Rt wrist XR · lateral view · girl, 9.8 yo:

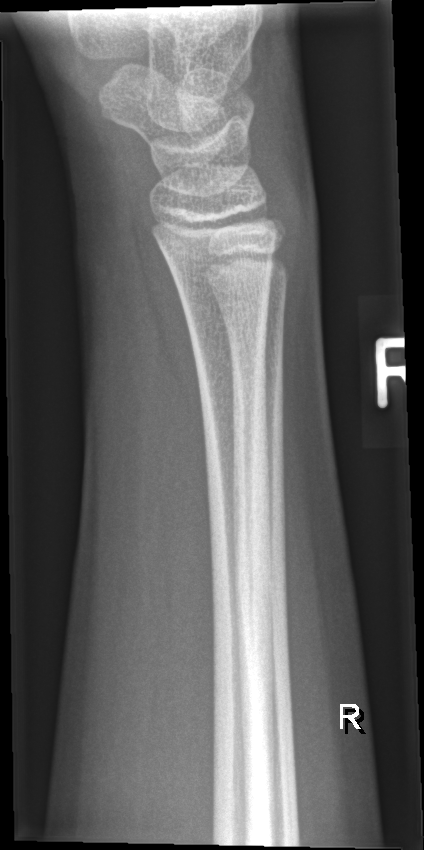

FINDINGS: No Fx annotated.